PA/AP projection · right wrist XR:
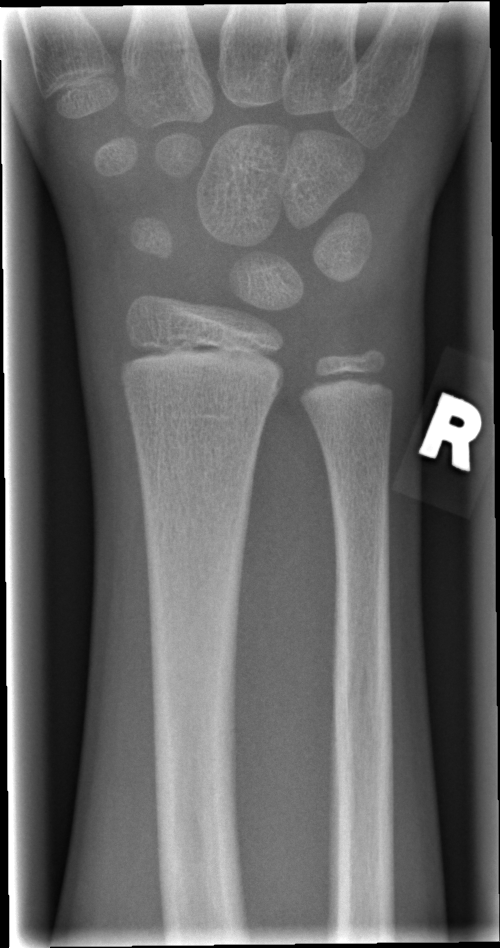 Fracture = none labeled